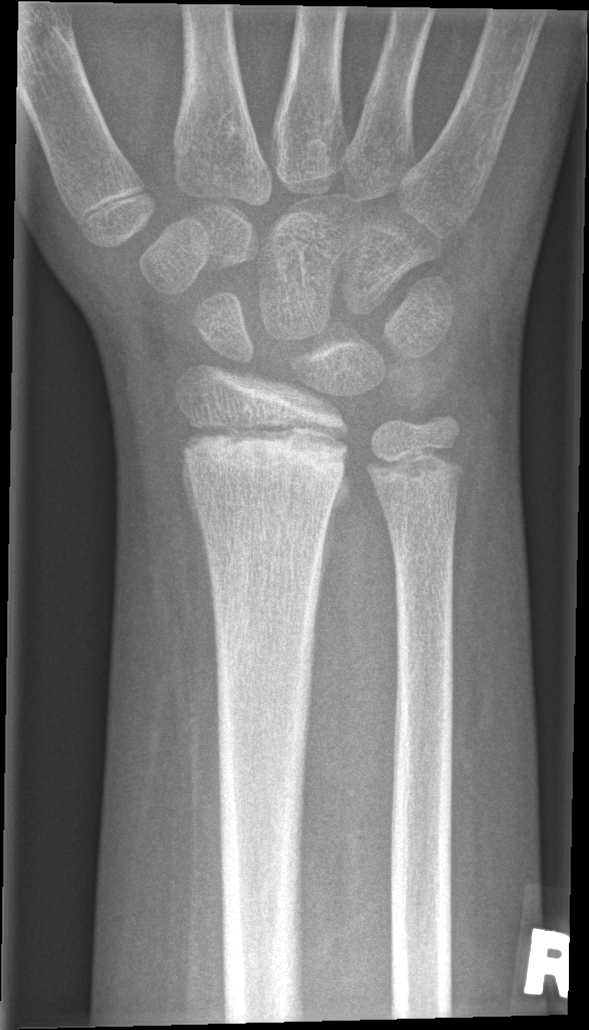

PA/AP projection · R wrist X-ray · Siemens · image 84.8 mm wide · 589 x 1030 px —
Boxes as x1,y1,x2,y2 (top-left / bottom-right, pixel units).
Periosteal new bone: [x1=318, y1=483, x2=350, y2=593] [x1=181, y1=458, x2=207, y2=565].
Fracture identified at [x1=176, y1=426, x2=357, y2=548].
Reduced bone mineral density.